Lateral projection | R plain radiograph of the wrist.
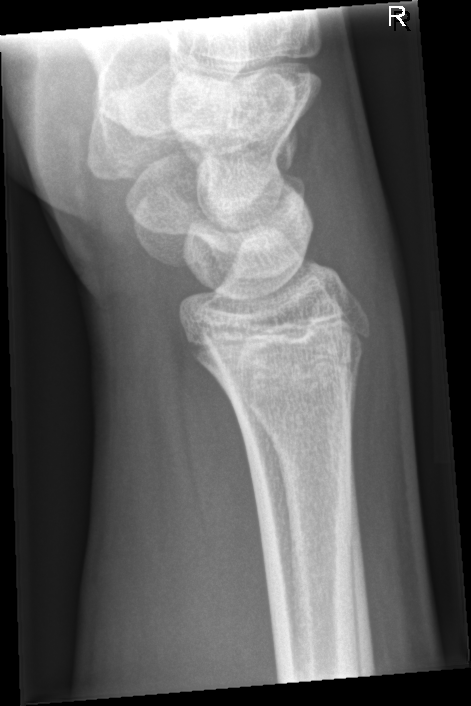
Findings: No fracture labeled.